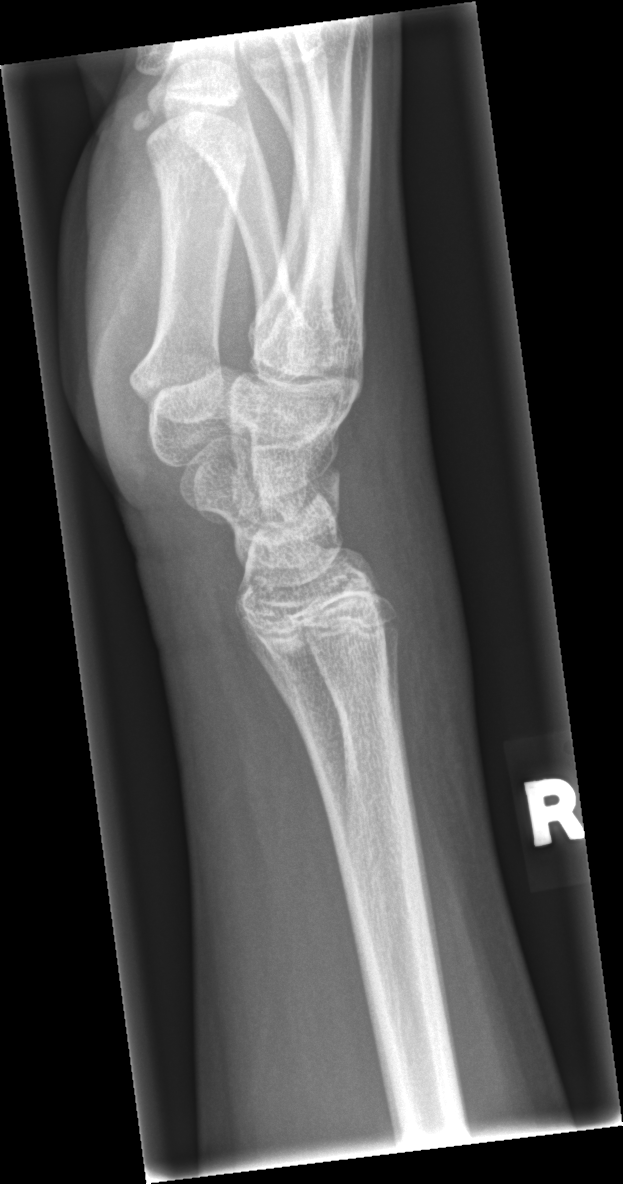 Right plain radiograph of the wrist | lateral | 623x1184.
soft tissue abnormality: 1 @ bbox(358, 393, 479, 774)
fracture: none labeled